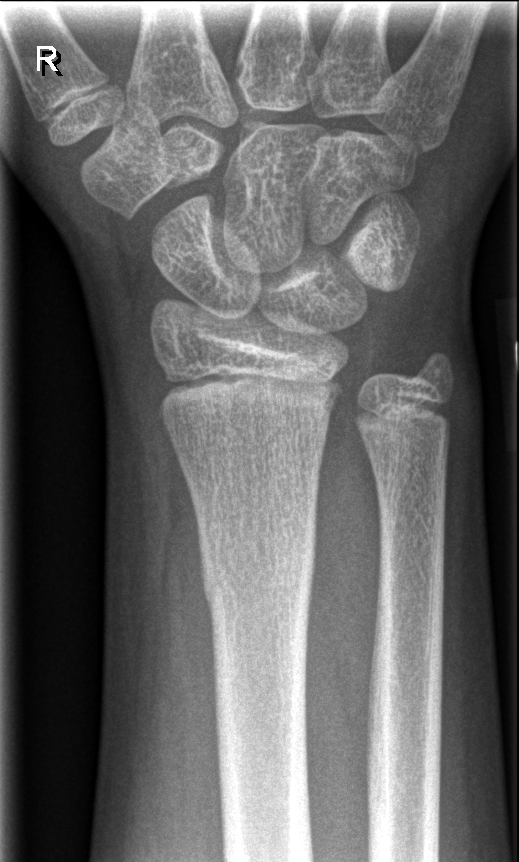
Rt wrist X-ray; frontal; 11.2y F.
(coordinates are [x1, y1, x2, y2] in image pixels)
AO classification = 23r-M/2.1
Fracture = bbox(198, 534, 317, 622)